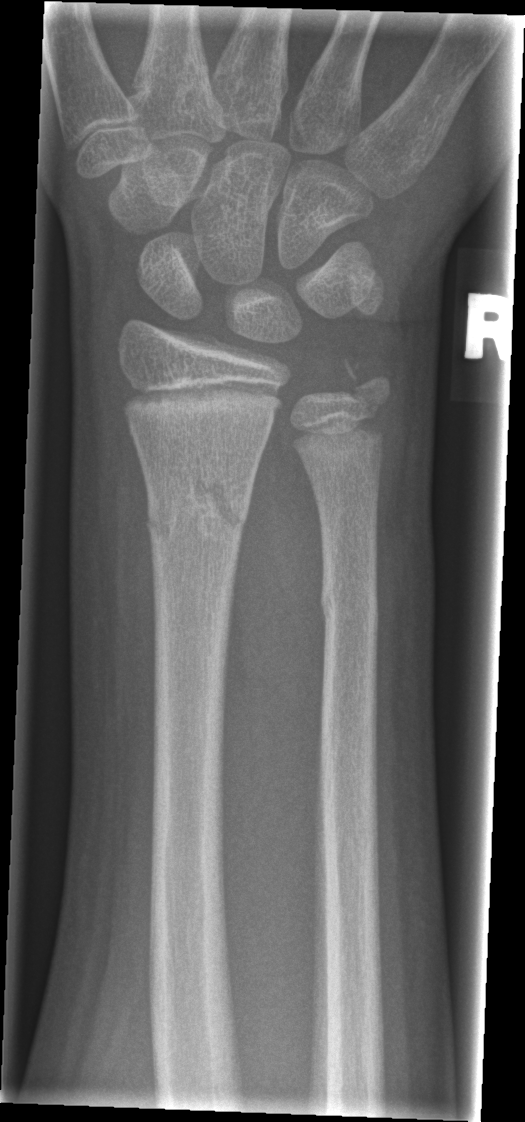

Posteroanterior projection · Rt wrist X-ray · pediatric patient (female, age 9.9) · Siemens:
Bone fractures — <141,459>-<252,558>; <318,578>-<383,648>; <339,356>-<395,421>. AO code 22u-D/2.1; 23r-M/2.1; 23u-E/7.